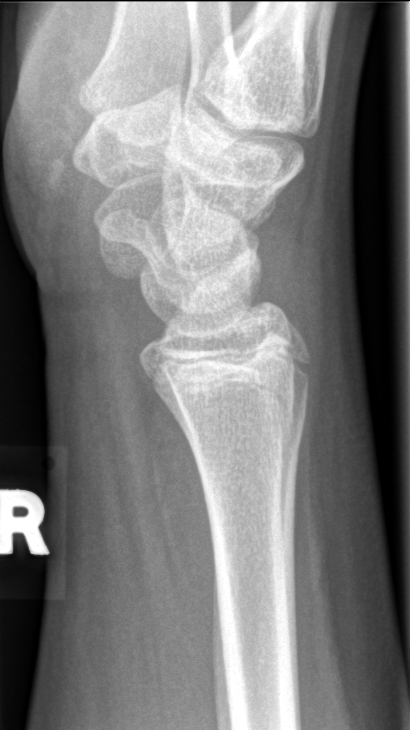 Lateral projection, Rt plain radiograph of the wrist:
* No fracture labeled.